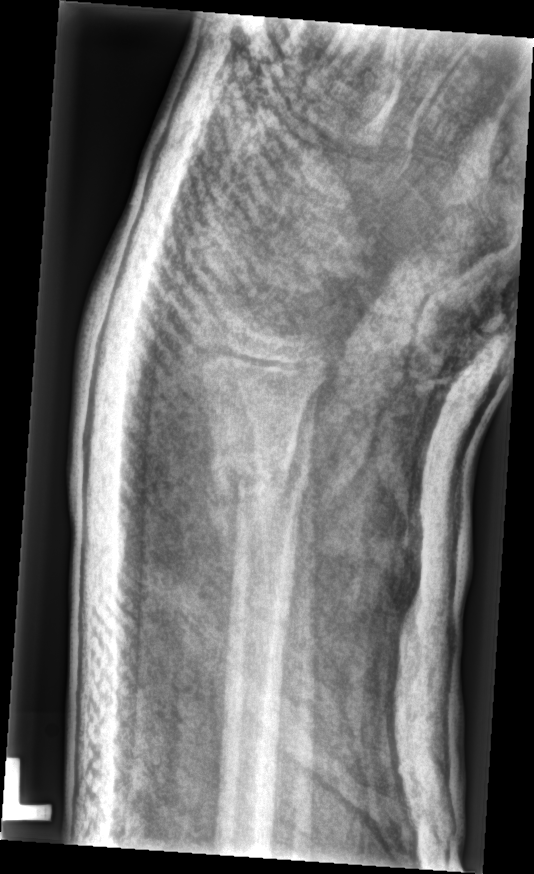 Lat projection; L wrist XR; follow-up; cast present; detector: Siemens; 76.9 mm image width:
Fracture: 1 @ 203,447,313,533